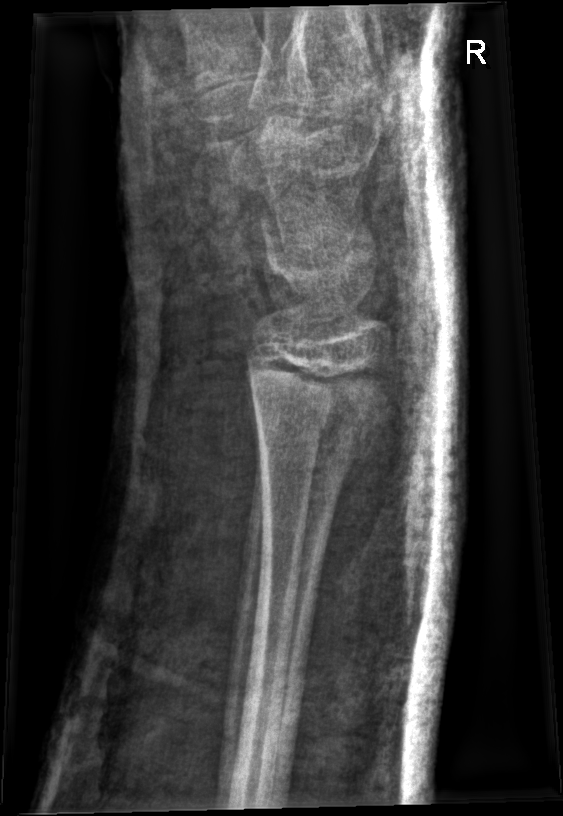
Lat; right wrist plain film; cast present; detector: Siemens; 563 x 816 px —
AO classification = 23r-M/2.1
Fx = [x1=248, y1=397, x2=394, y2=482]